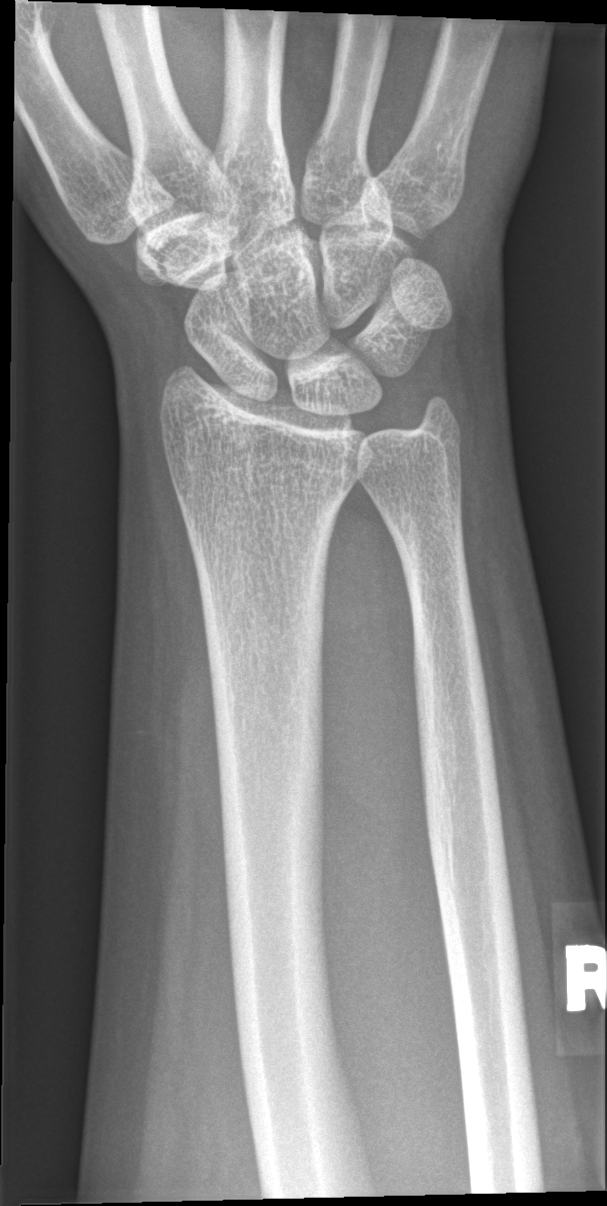

PA · Rt wrist X-ray · female, 17.3 yo · image 87.4 mm wide · 607x1206
No fracture bounding box.